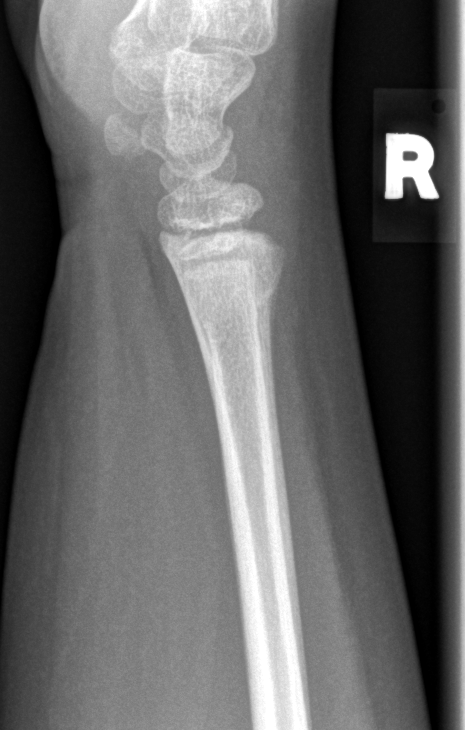

Right wrist plain film, lat projection, 465 x 730 px.
(boxes as x1,y1,x2,y2 (top-left / bottom-right, pixel units))
Bone fracture: 1 @ (left=177, top=253, right=288, bottom=323)
AO/OTA: 23r-M/2.1